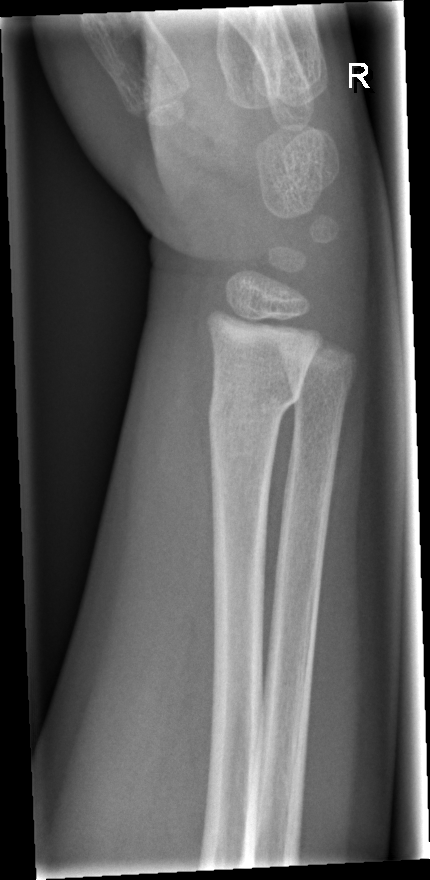 Right wrist radiograph; lat projection
  # boxes as x1,y1,x2,y2 (top-left / bottom-right, pixel units)
  fracture: [x1=206, y1=380, x2=305, y2=429]
  ao: 23-M/2.1